Lateral projection, right wrist plain film, pediatric patient (boy, age 7.6), index exam — 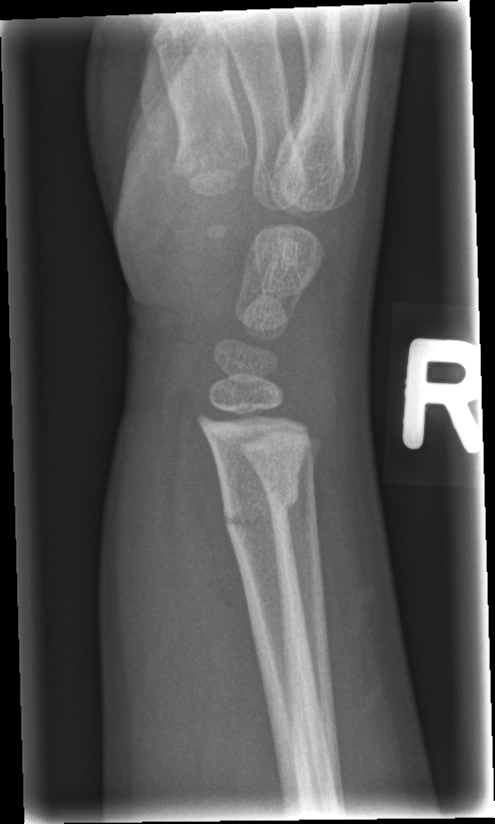

Findings: One fracture at 216,473,302,537. Fracture classified AO/OTA 23r-M/3.1. One pronator quadratus fat-pad sign at 176,399,271,736.